Lateral view, R pediatric wrist radiograph, 8.6-year-old male 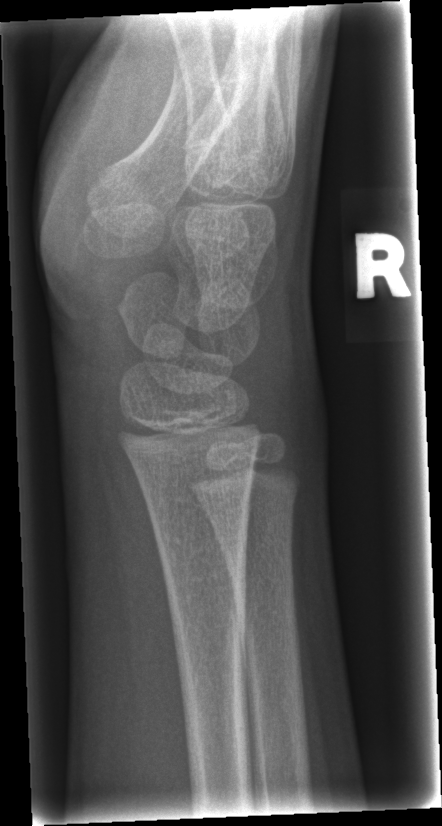
No fracture labeled.